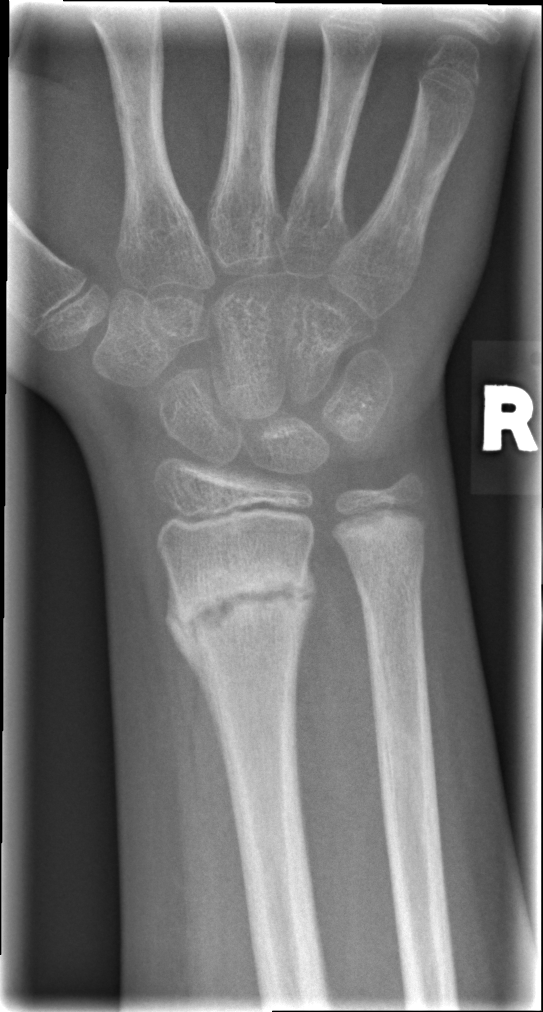
Frontal; right pediatric wrist radiograph; follow-up.
FINDINGS — Periosteal reaction identified at bbox(165, 565, 231, 780) bbox(293, 553, 317, 688). AO code 23r-M/3.1; 23u-M/2.1. Osteopenia. Two fractures at bbox(162, 554, 318, 654); bbox(342, 523, 428, 605).